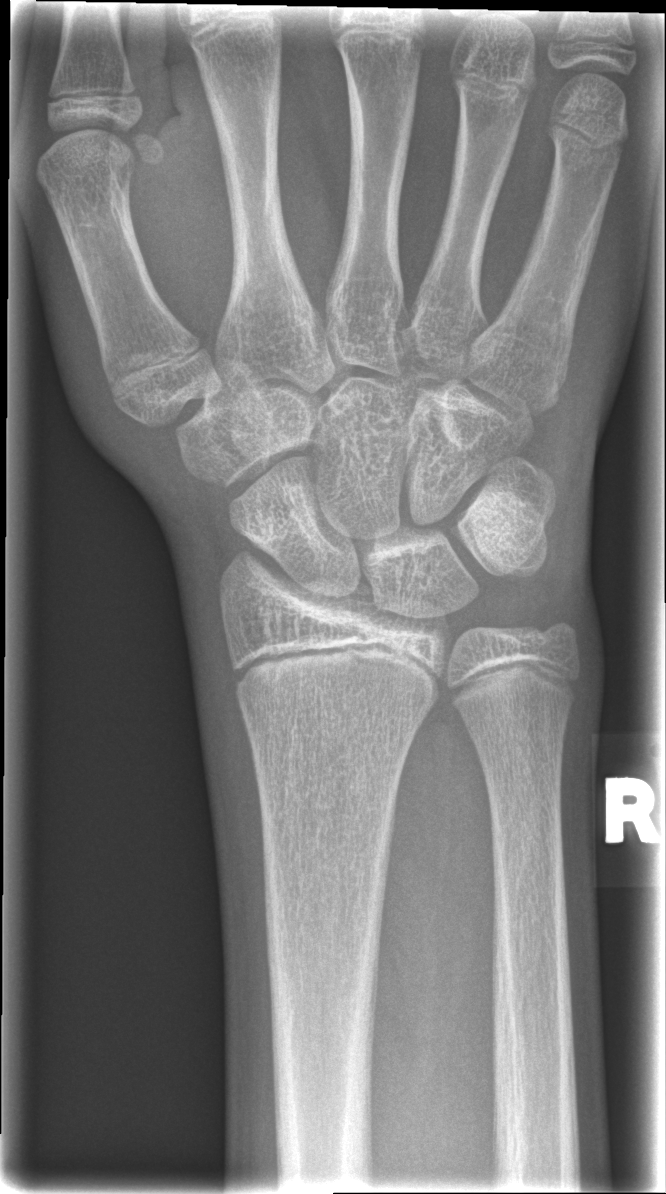

PA/AP, Rt wrist X-ray, 14y M, equivocal findings:
• Fx: present but not clearly seen in this view.
• Fracture classified AO/OTA 23r-M/2.1.